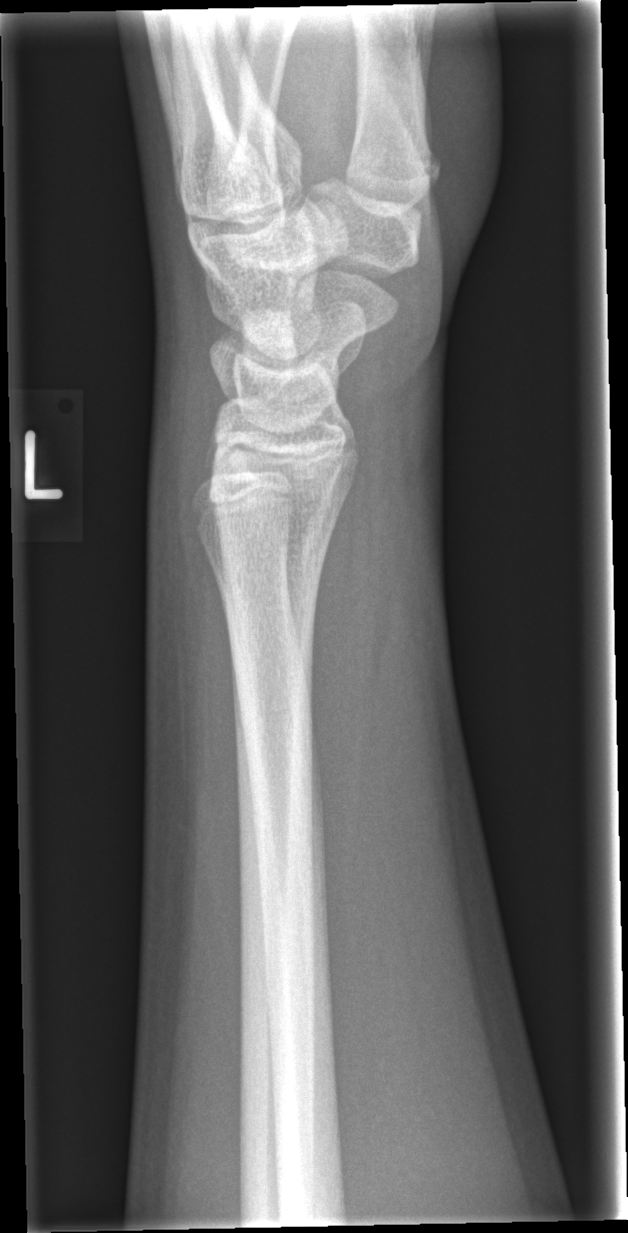
L wrist plain film | lateral | girl, 13.6 yo | image width 90.4 mm:
{"fracture": "none labeled"}